Left wrist XR; frontal; age 14.7 y, boy; cast in situ; 840x1429 — 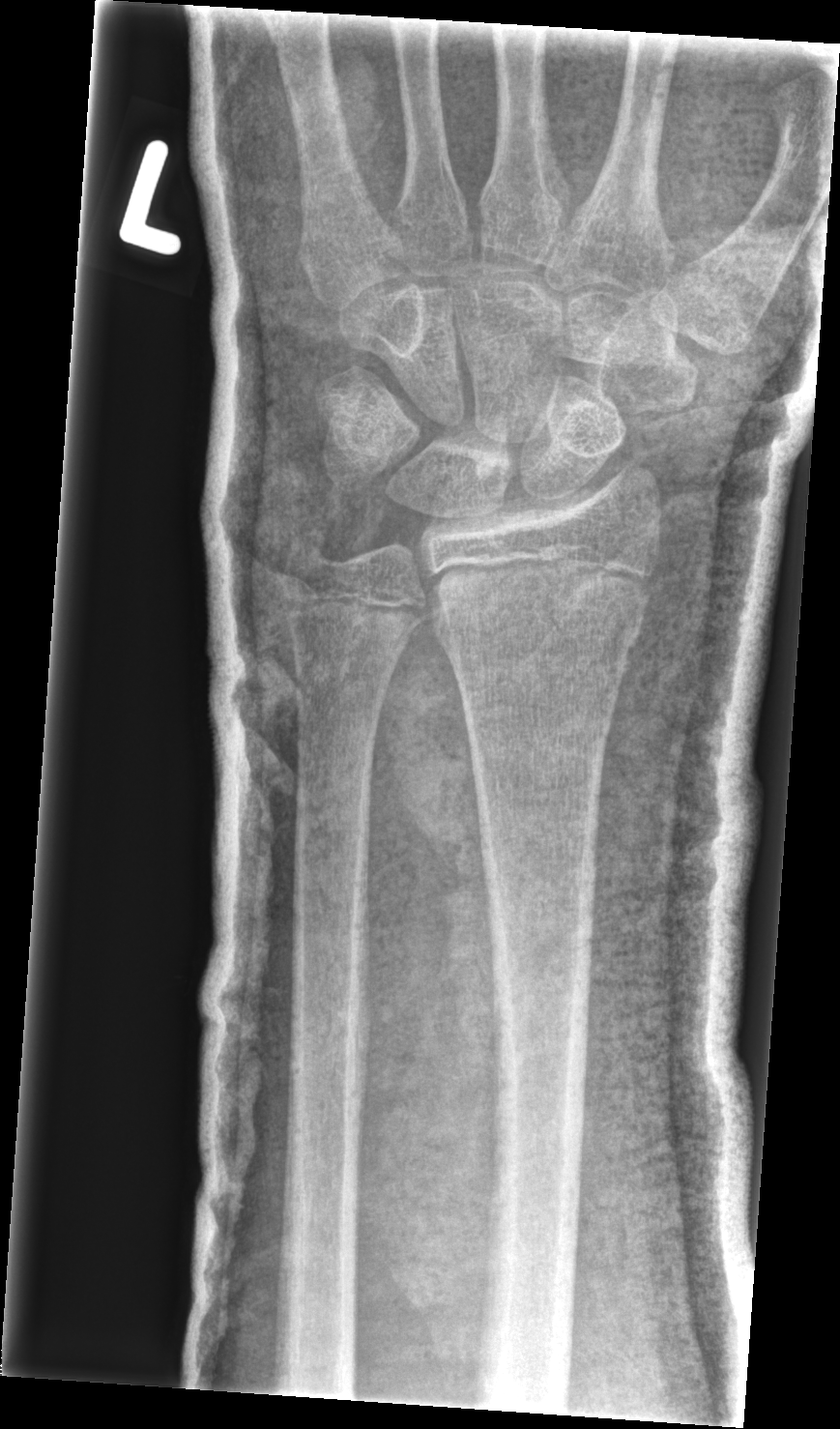 Boxes as x1,y1,x2,y2 (top-left / bottom-right, pixel units). Fracture identified at bbox(423, 553, 655, 659); bbox(278, 510, 348, 580).